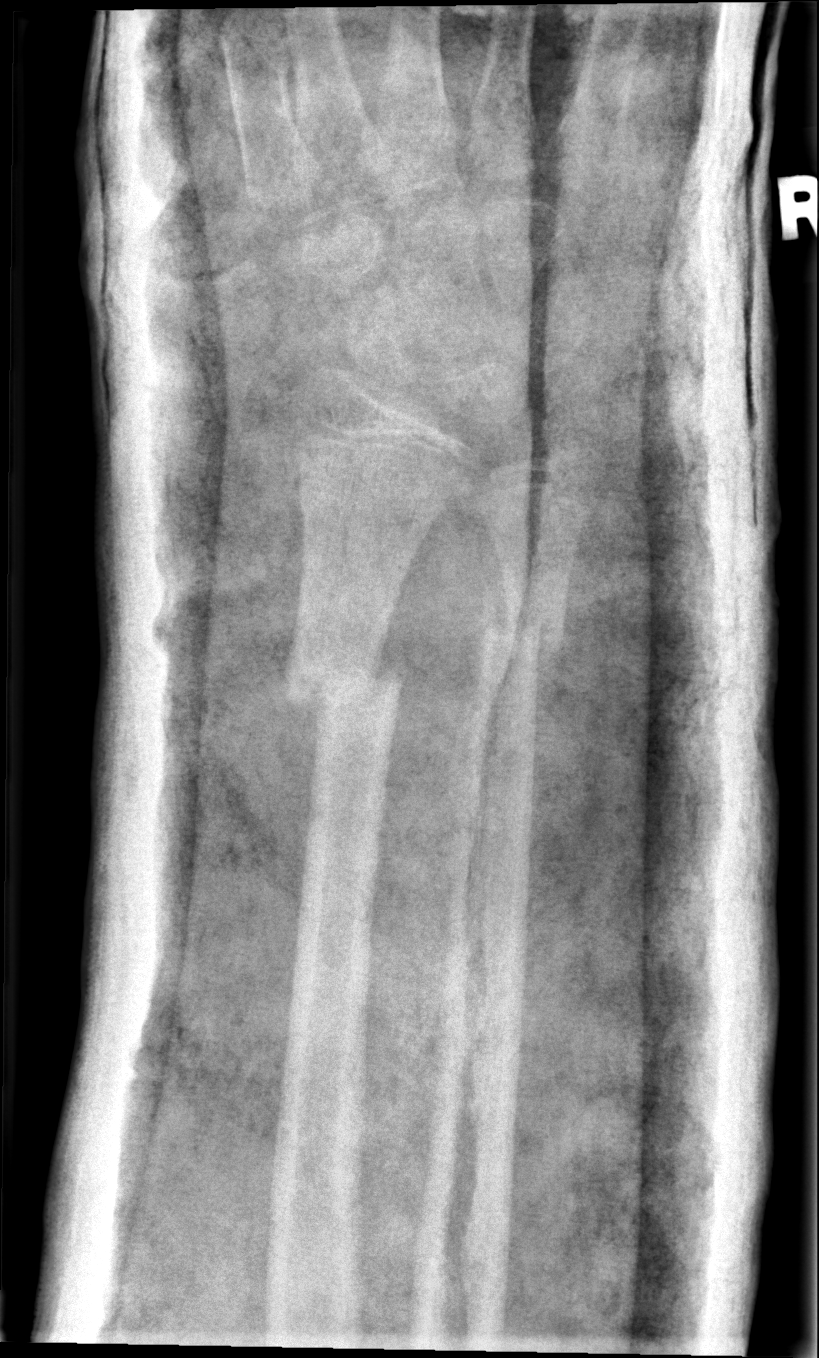 Right wrist X-ray | frontal projection | boy, 10.7 yo | follow-up
Findings: (coordinates are [x1, y1, x2, y2] in image pixels) Two Fx at (275, 643, 412, 734); (466, 594, 572, 674). AO/OTA classification: 23-M/3.1.